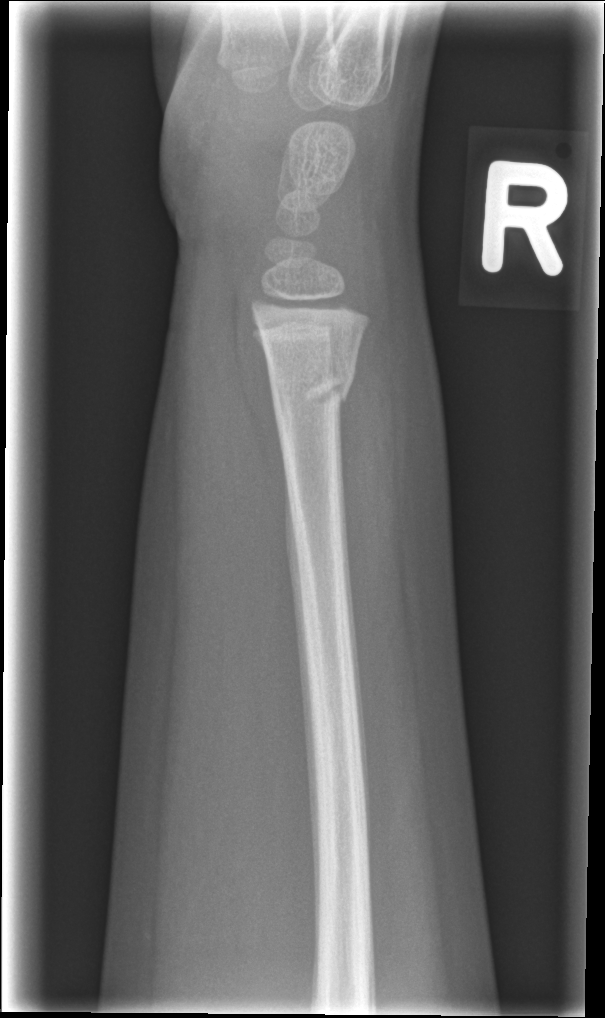 Right wrist radiograph, lat, pediatric patient (male, age 5.2), index exam —
Fx — bbox(268, 362, 359, 426).
Soft-tissue swelling — bbox(341, 268, 452, 545).
Fracture classified AO/OTA 23-M/2.1.